Rt wrist plain film · PA/AP projection · pediatric patient (male, age 14.9) · follow-up study · cast in situ: 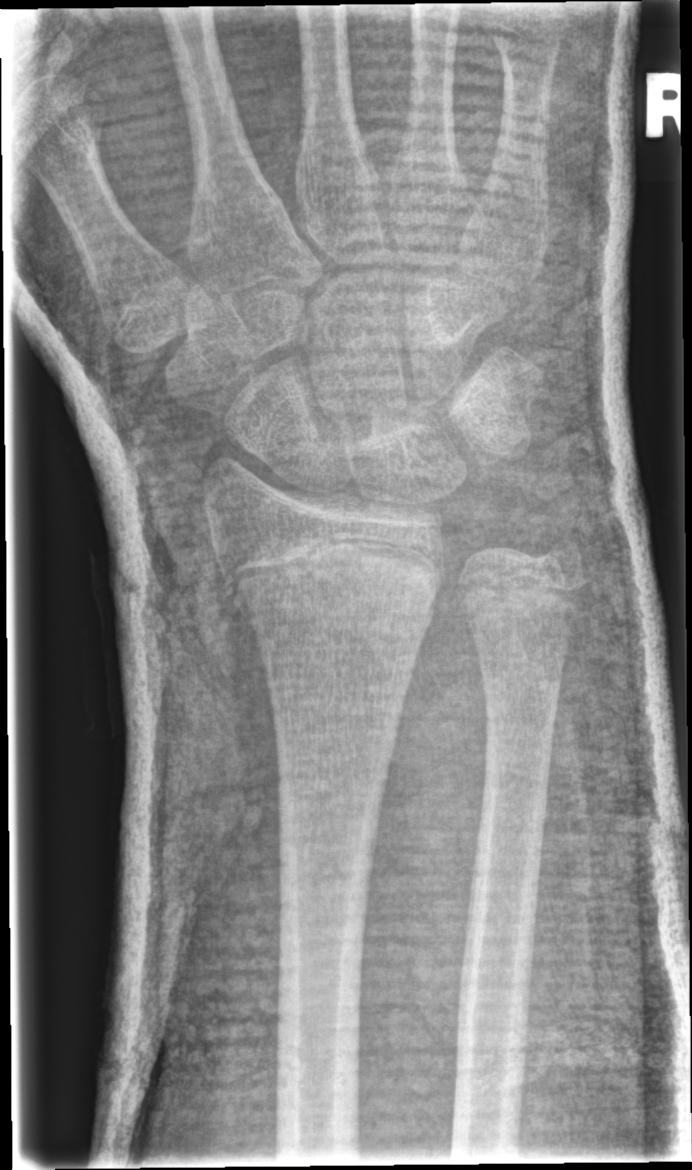

Pixel coordinates, top-left origin, xyxy. Fractures — [x1=213, y1=536, x2=454, y2=633], [x1=520, y1=511, x2=589, y2=576].